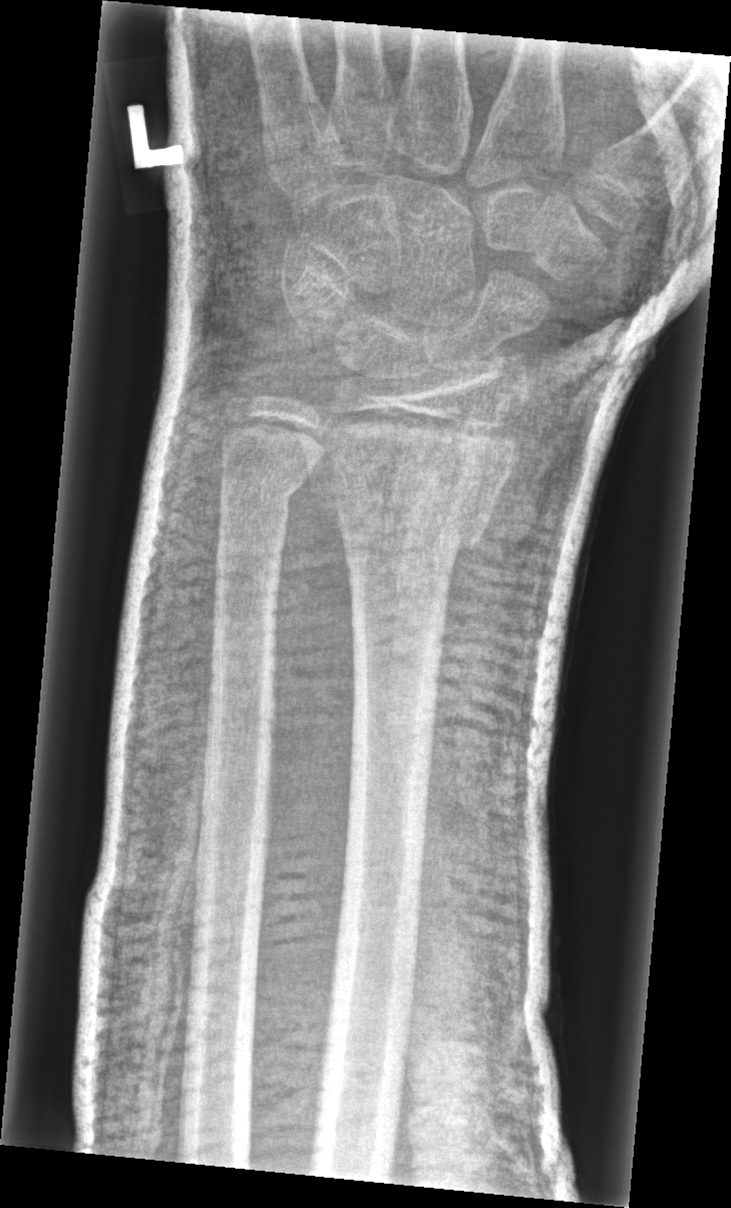
Posteroanterior view · left wrist X-ray · boy, 11.6 yo · Siemens · image size 731x1208
Fx = bbox(329, 406, 523, 553); bbox(216, 466, 306, 517)
AO/OTA = 23r-E/2.1; 23u-M/2.1